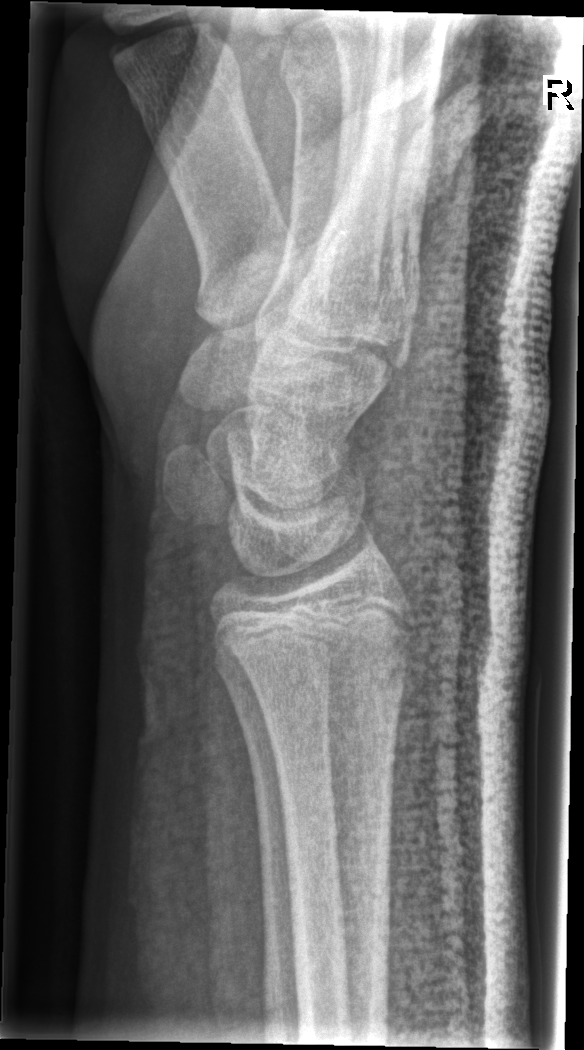 Rt wrist plain film | lateral projection | pediatric patient (boy, age 15.9) | image size 584x1050
FINDINGS — AO/OTA classification: 72B(b). Fracture present but not clearly seen in this view.